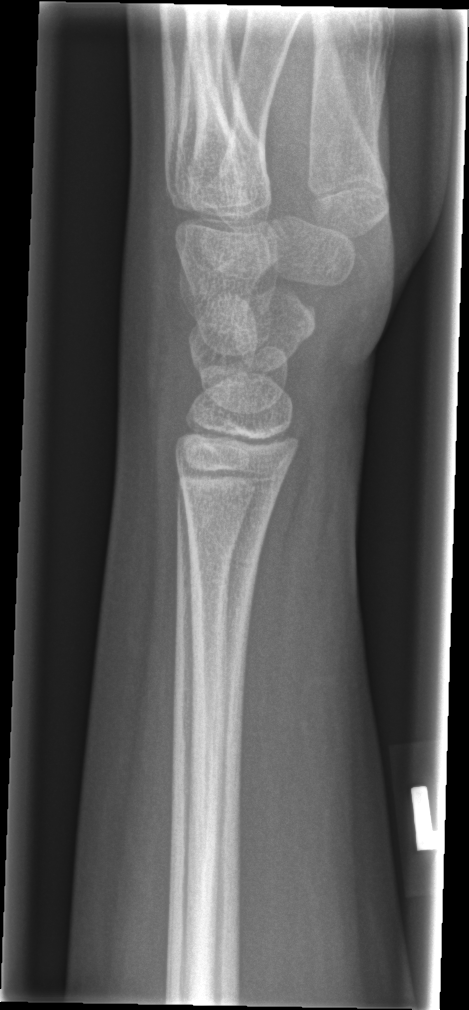 Lateral projection · left wrist X-ray · 10.2y M · image width 67.5 mm —
Q: Any fracture seen?
A: Fx: none